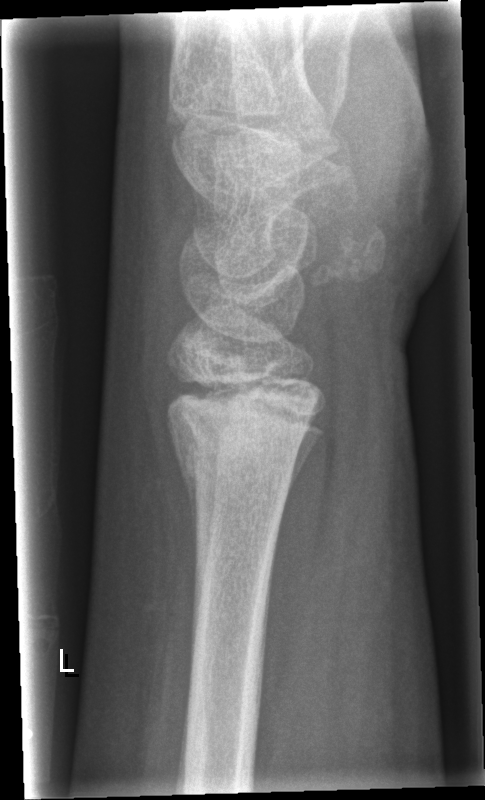

Lat · Lt pediatric wrist radiograph:
Findings: (bounding boxes in image-pixel xyxy) Reduced bone mineral density. One bone fracture at [165, 397, 306, 503]. Periosteal reaction — [171, 409, 202, 520].